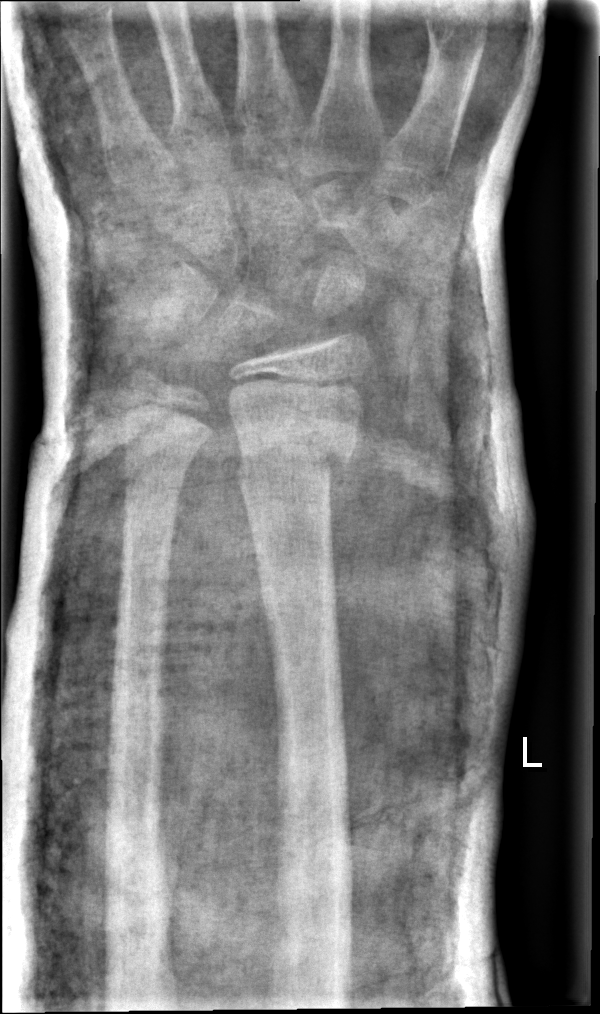 L wrist radiograph, PA, cast present:
Coordinates are [x1, y1, x2, y2] in image pixels. Bone fracture — <232,421>-<358,480>. AO/OTA classification: 23-M/3.1; 23u-M/2.1.